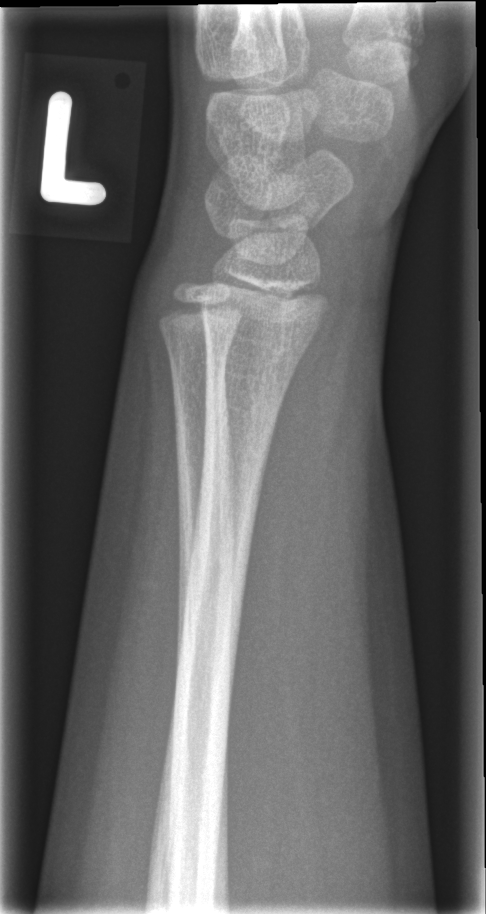

Left wrist X-ray · lat view · female, 8.8 yo
No Fx annotated.